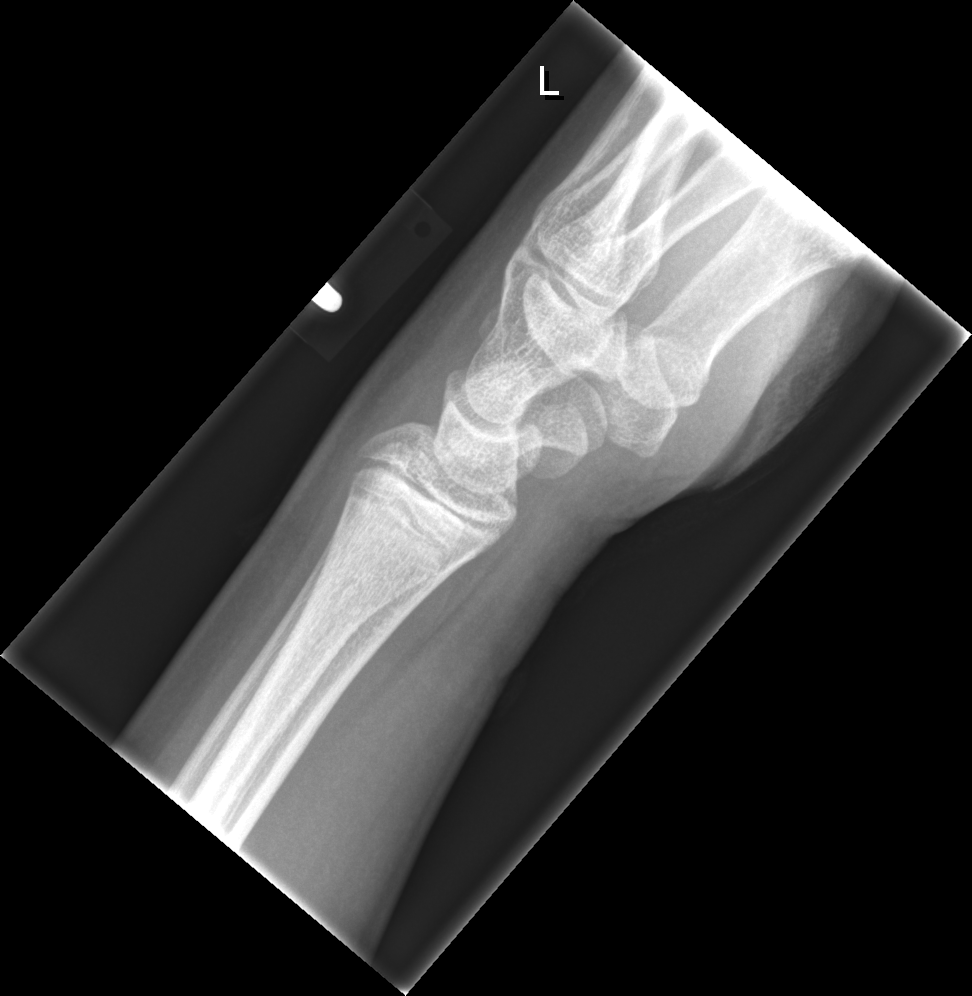
Lat, left wrist XR, pediatric patient (male, age 15.2), Siemens
Fx: none labeled